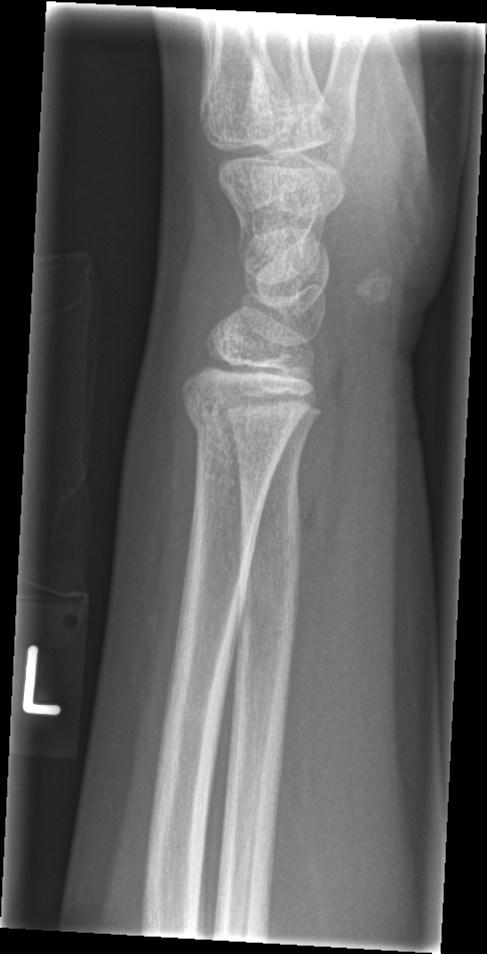 Lat, left wrist radiograph
Q: Any fracture seen?
A: One bone fracture at (177, 383, 291, 461)
Q: What is the AO/OTA classification?
A: AO code 23r-M/2.1